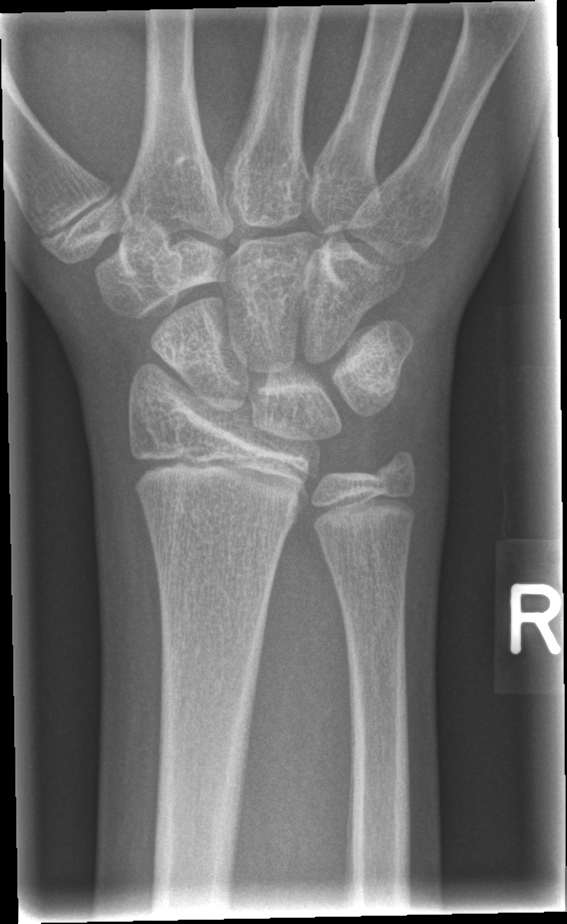 Rt wrist plain film; PA/AP:
- No fracture annotation.